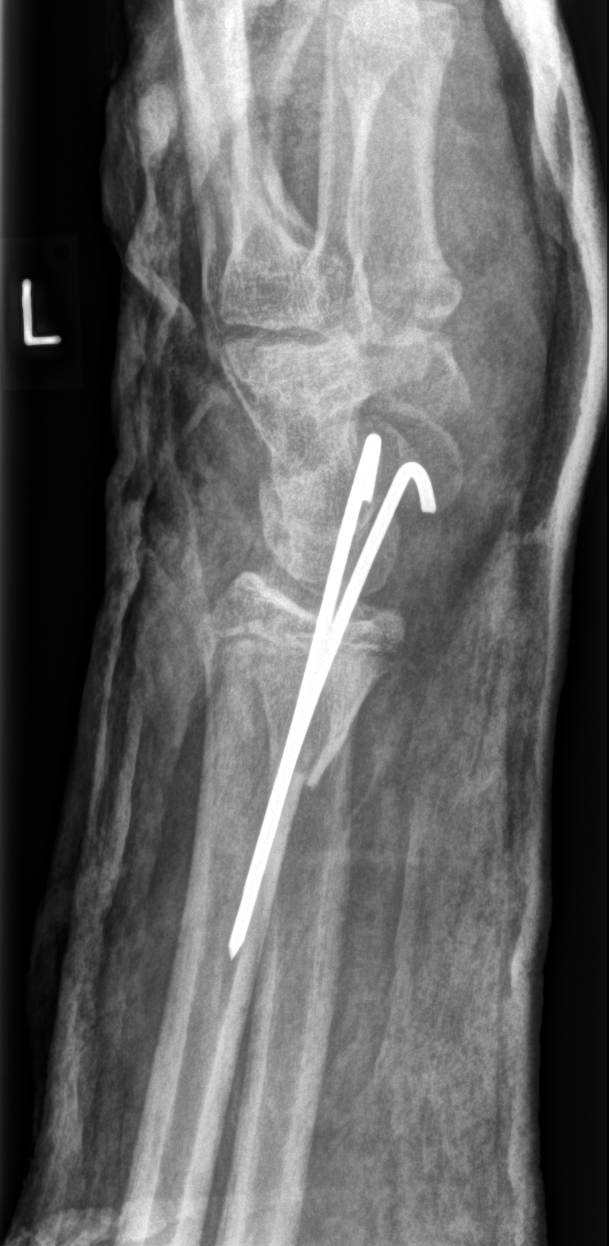
Lat; L plain radiograph of the wrist; male, 16.2 yo; cast present.
Metallic hardware identified at 224,428,442,968. Fx — 197,664,369,805.